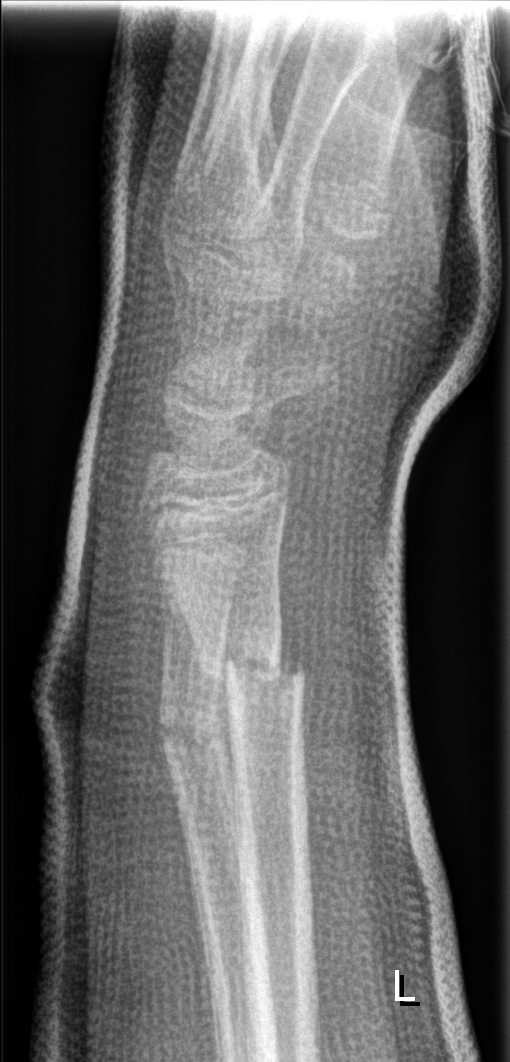
Lat projection · left wrist XR · follow-up study:
(pixel coordinates, top-left origin, xyxy)
Fracture: 2 @ 193,629,309,706 | 157,703,233,756
AO code: 23-M/3.1